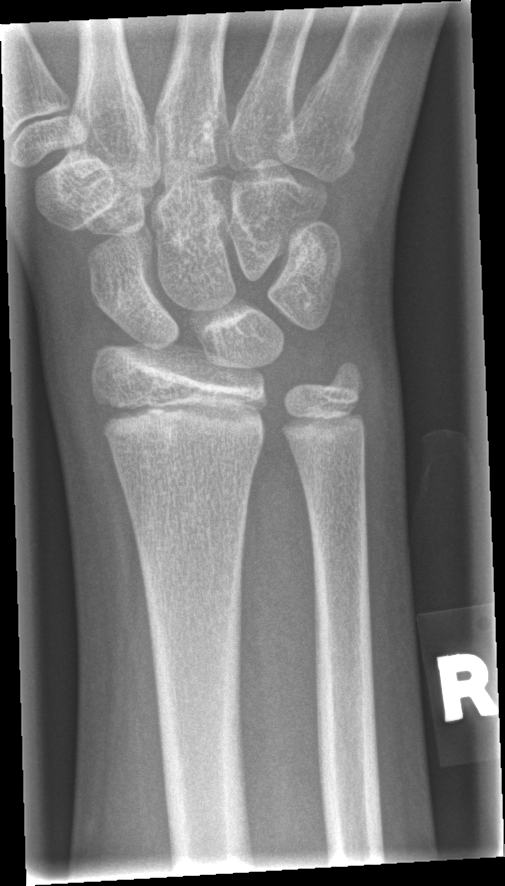

Posteroanterior view · right wrist plain radiograph of the wrist · Siemens —
Q: Is there a fracture?
A: Fx: none